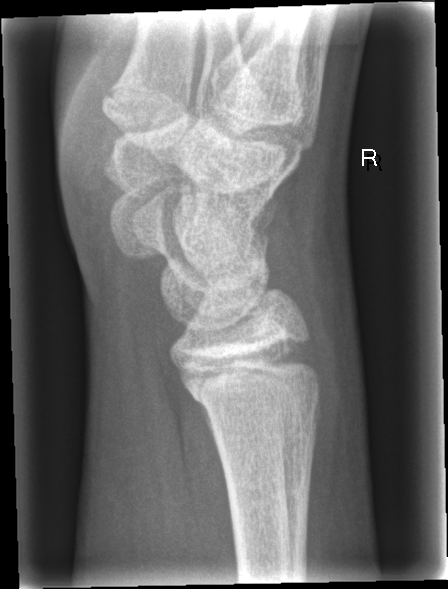
Right wrist X-ray, lateral view, female, 13.4 yo, 448 by 589 pixels —
AO classification = 23r-E/2.1; 23u-M/2.1
Fx = 1 @ bbox(170, 341, 324, 408)